PA projection; Lt wrist radiograph; image 98.5 mm wide —

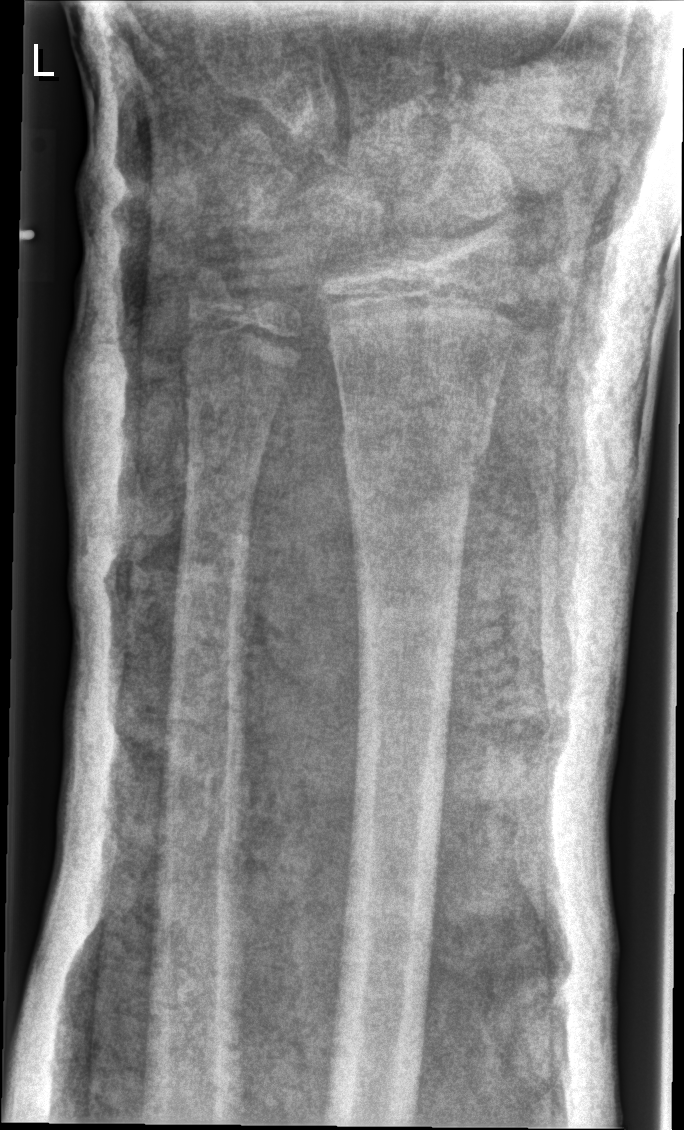 AO code = 23r-M/3.1; 23u-E/7
bone fracture = 1 @ bbox(336, 401, 492, 487)